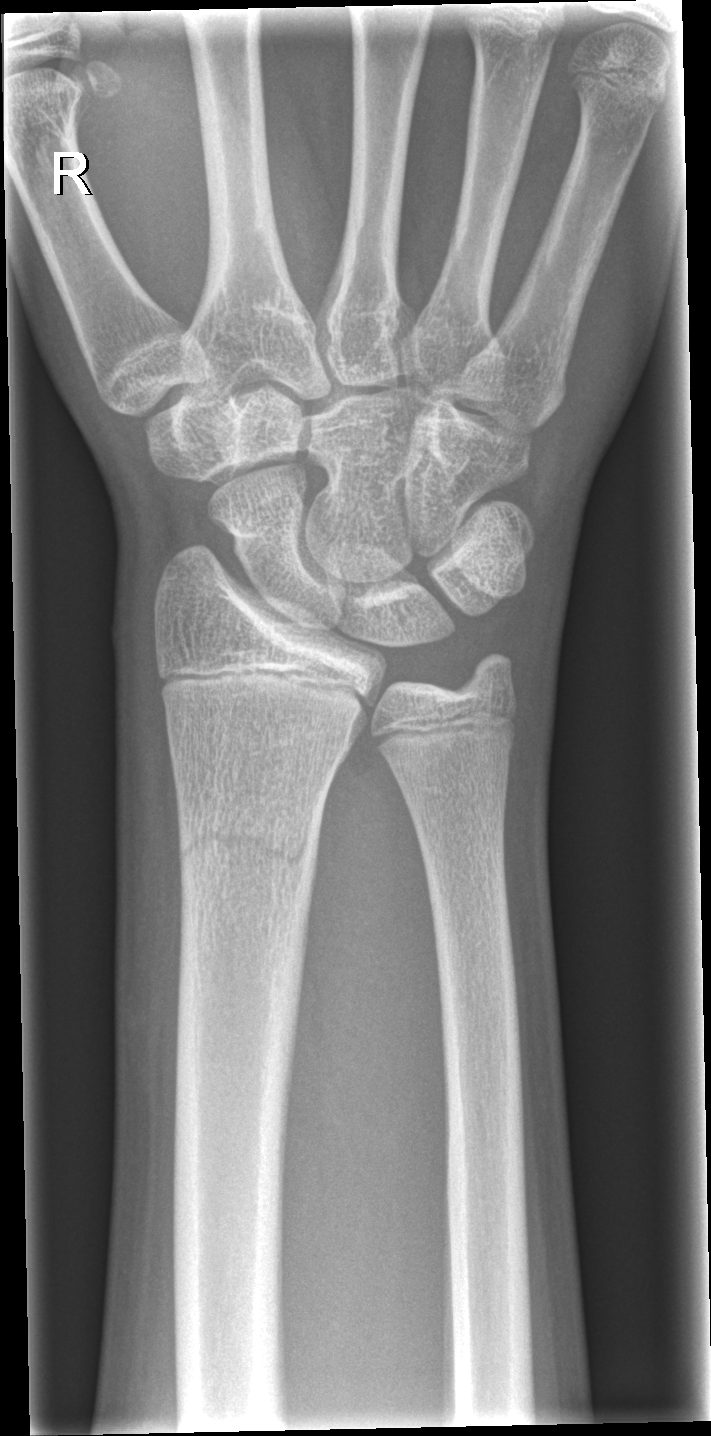

Frontal view · right wrist plain film · boy, 16.5 yo.
One bone fracture at [x1=170, y1=798, x2=328, y2=896]. Fracture classified AO/OTA 23r-M/2.1.